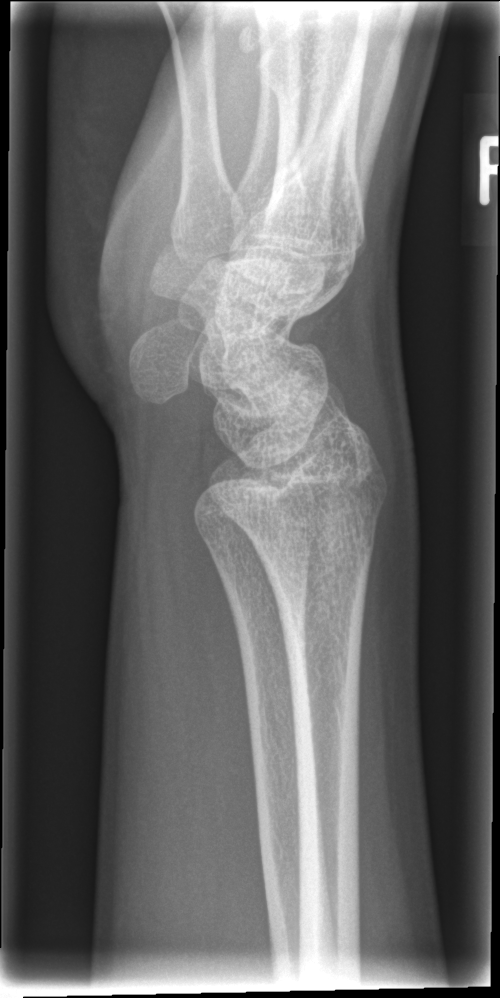 Rt pediatric wrist radiograph, lat, 16.1y F
One Fx at bbox(253, 521, 381, 596).